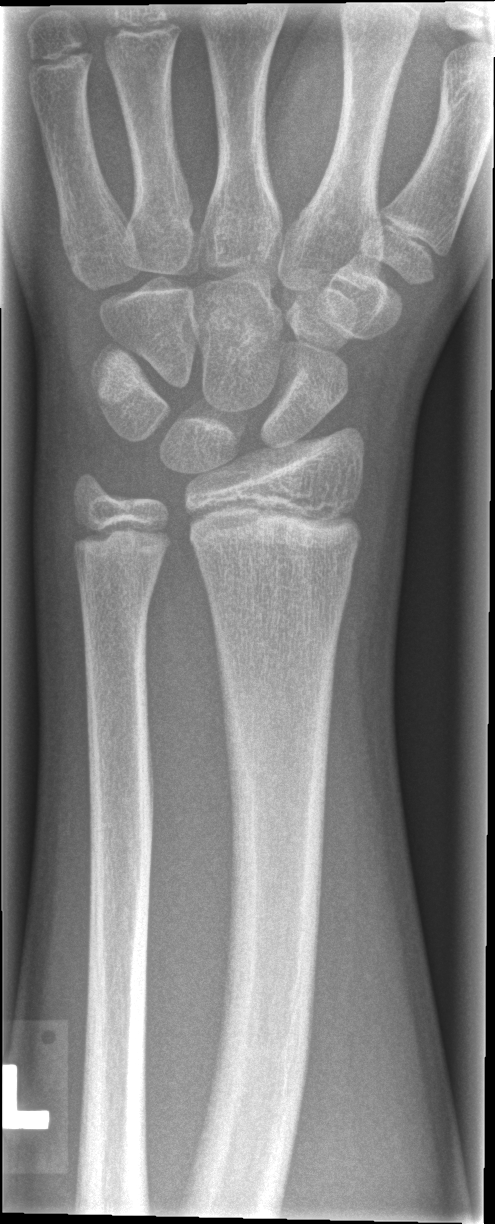

Frontal projection · left wrist plain radiograph of the wrist · 11.7-year-old boy —
Q: Fracture present?
A: No fracture labeled